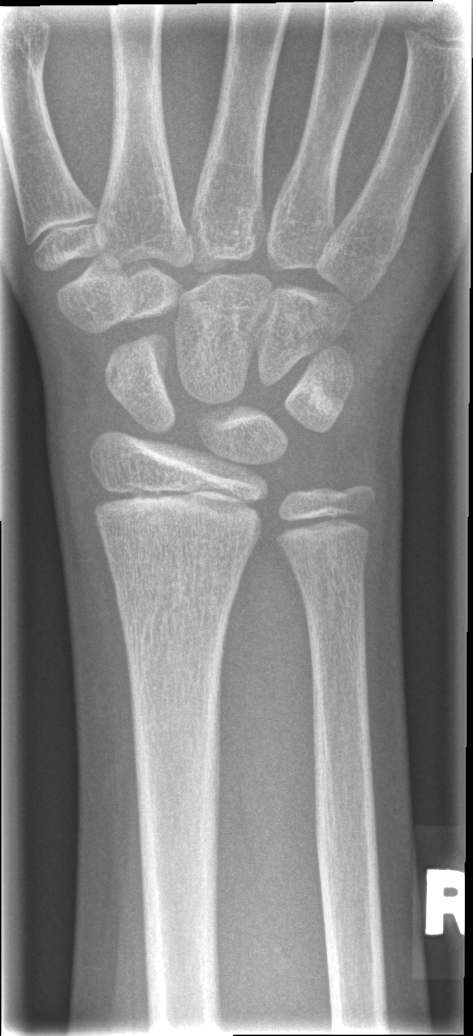
AP · Rt wrist plain film · pediatric patient (male, age 10.8) · index exam.
(pixel coordinates, top-left origin, xyxy)
fracture: [110, 558, 244, 608]